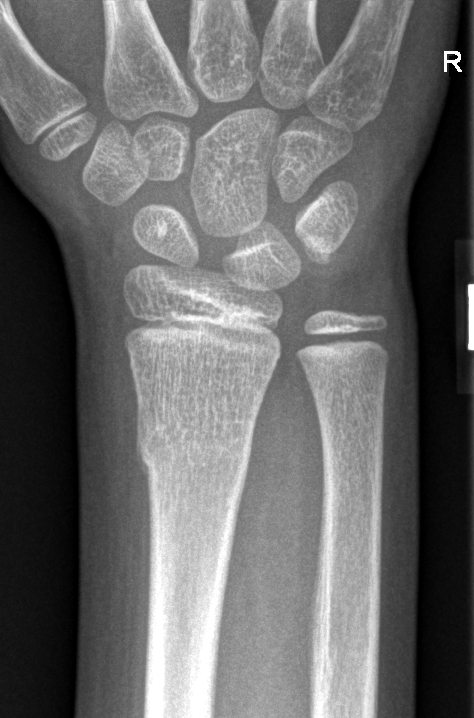

Frontal view | Rt wrist X-ray | girl, 10.1 yo:
AO code: 23r-M/2.1
Bone fracture: 1 @ <133,411>-<254,481>